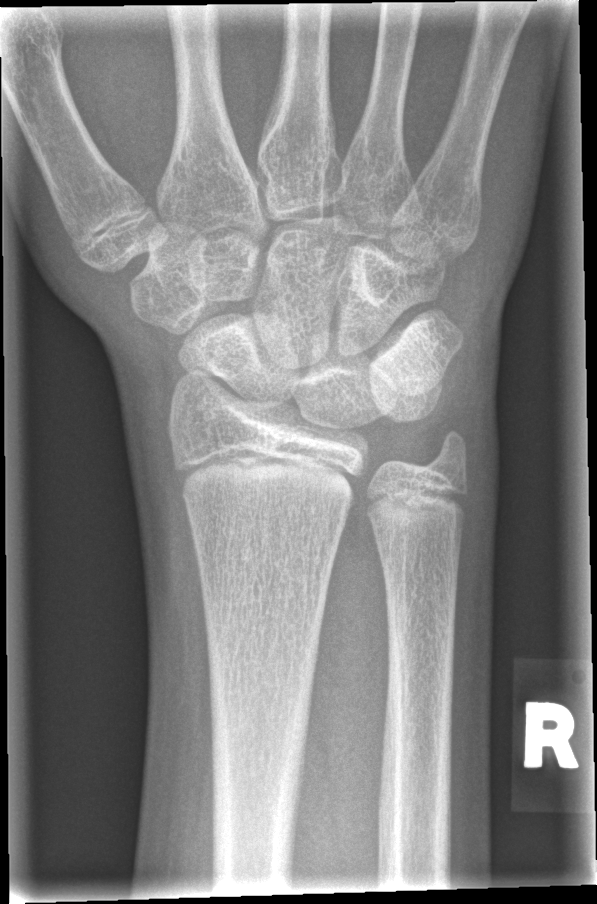 Right wrist plain radiograph of the wrist · PA projection · age 12.3 y, female.
No Fx annotated.